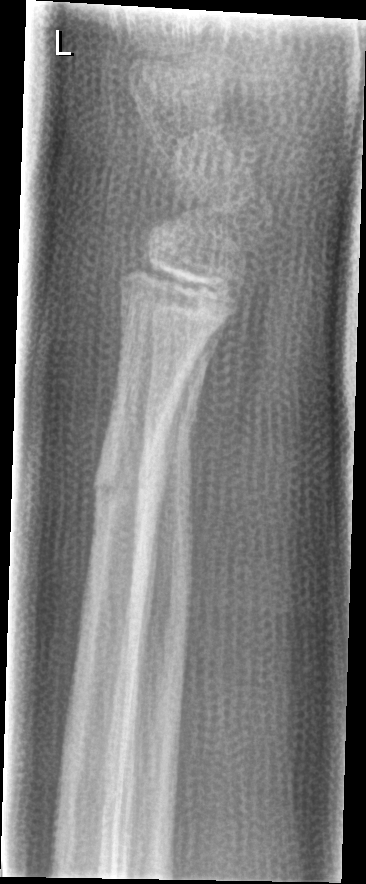

Lateral | left wrist radiograph | boy, 10 yo | follow-up.
Bounding boxes in image-pixel xyxy.
Fracture identified at [138, 391, 205, 458] [88, 458, 162, 517].